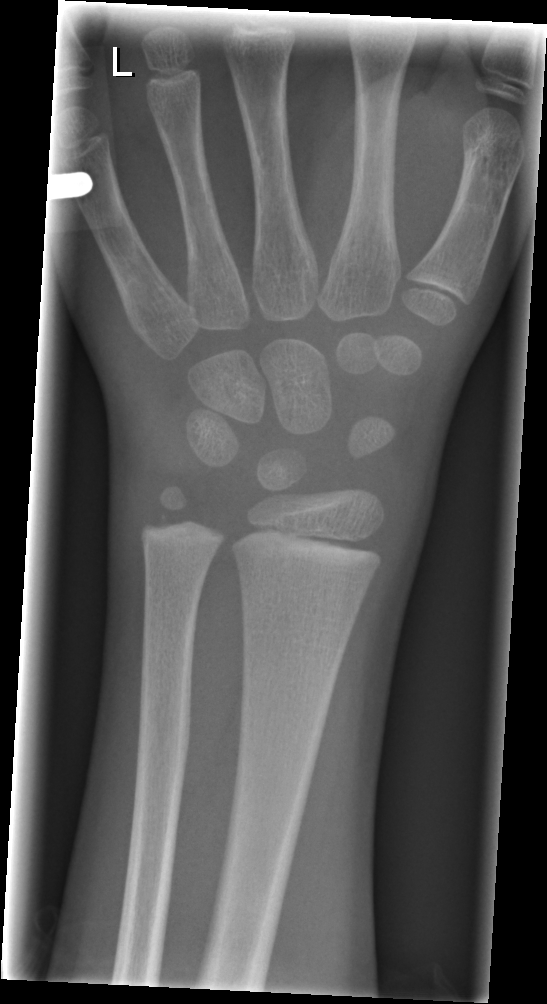
PA/AP; L wrist plain film; 5.8y F; image size 547x1004
No Fx annotated.